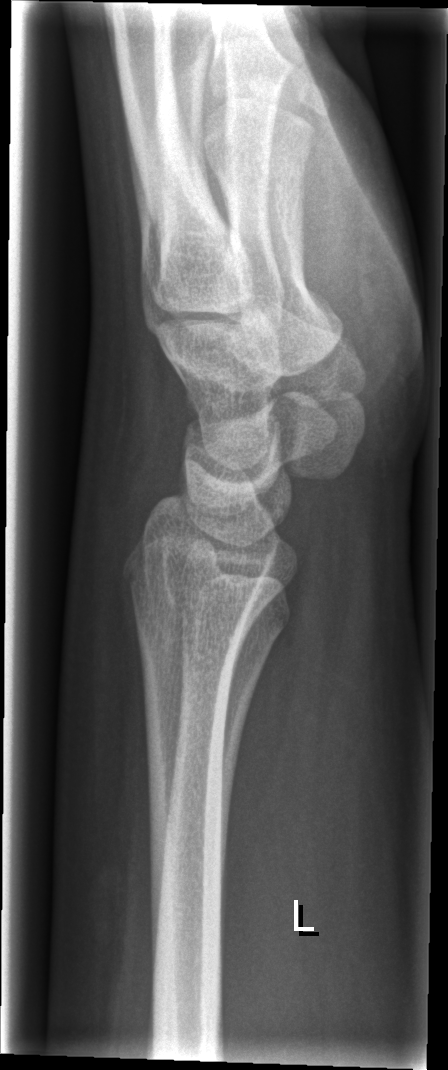
Lateral view · L wrist radiograph · presentation radiograph
{
  "fracture": "none labeled"
}